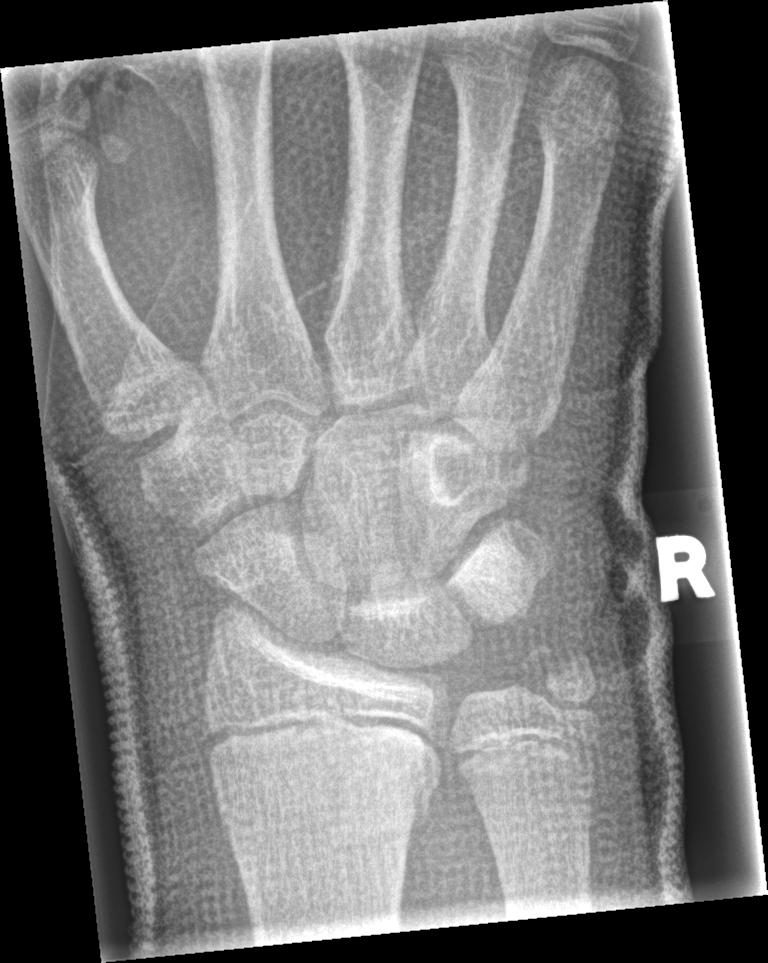 R wrist XR · AP · 14y M · imaged through cast:
FINDINGS — Bone fractures — (203, 703, 450, 839); (512, 628, 608, 732).